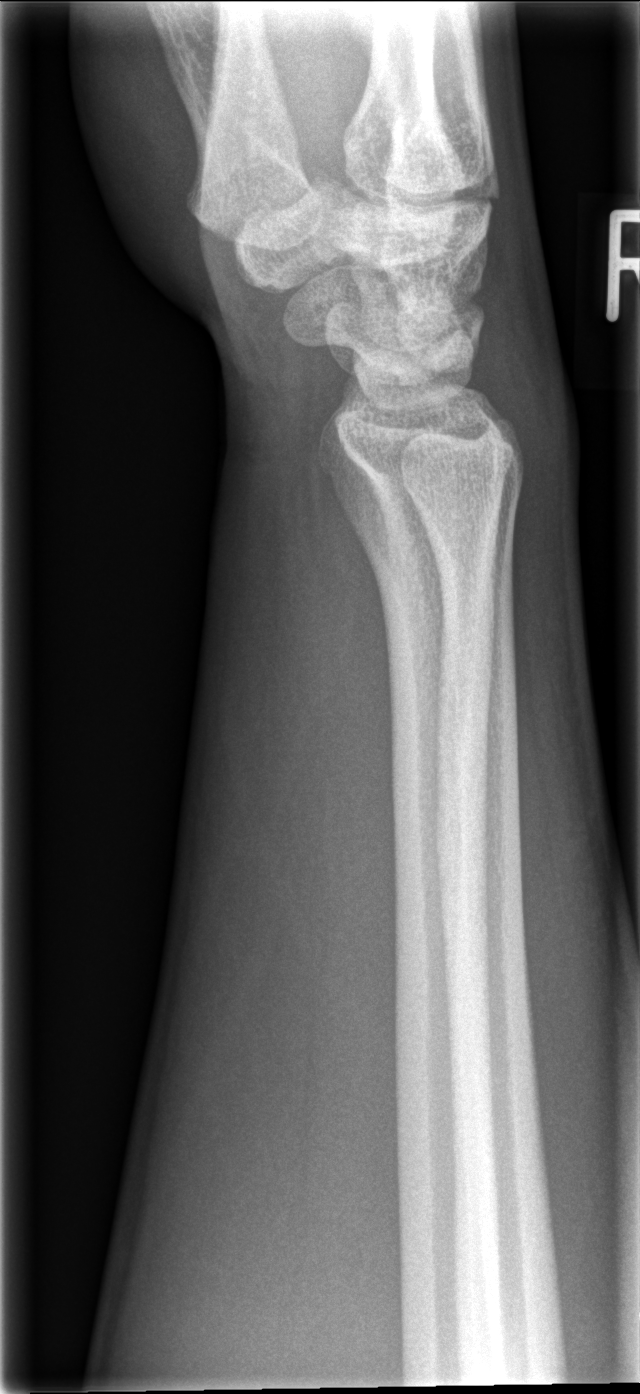 Right wrist X-ray · lateral projection · age 17.6 y, boy · 640x1394
fracture: none labeled